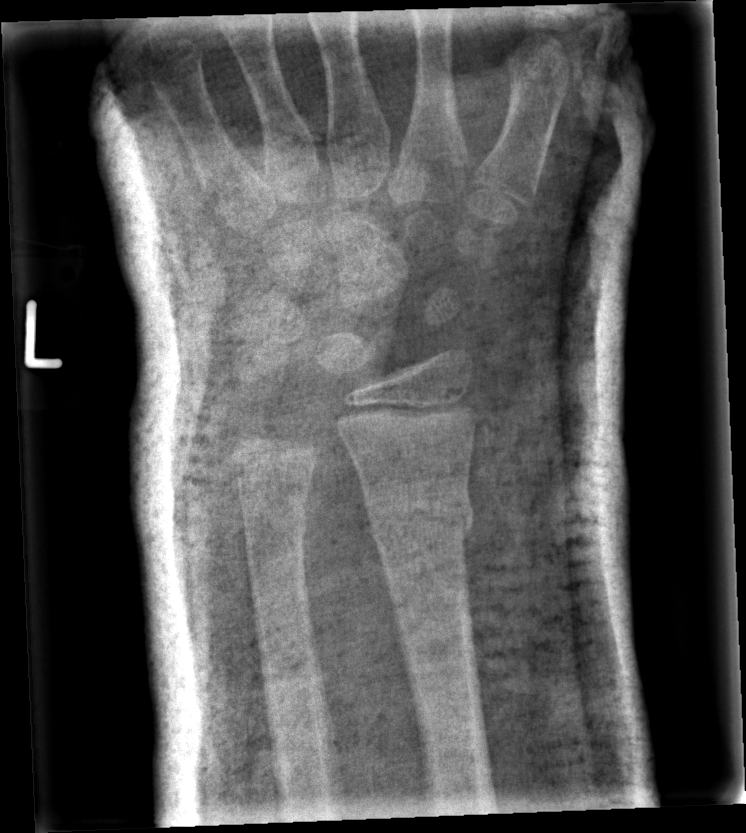
L wrist X-ray, PA view, girl, 5.8 yo, image size 746x833.
Q: Fracture present?
A: Fracture: (362, 474, 478, 557) (240, 495, 313, 564)
Q: AO code?
A: AO/OTA classification: 23r-M/3.1; 23u-M/2.1